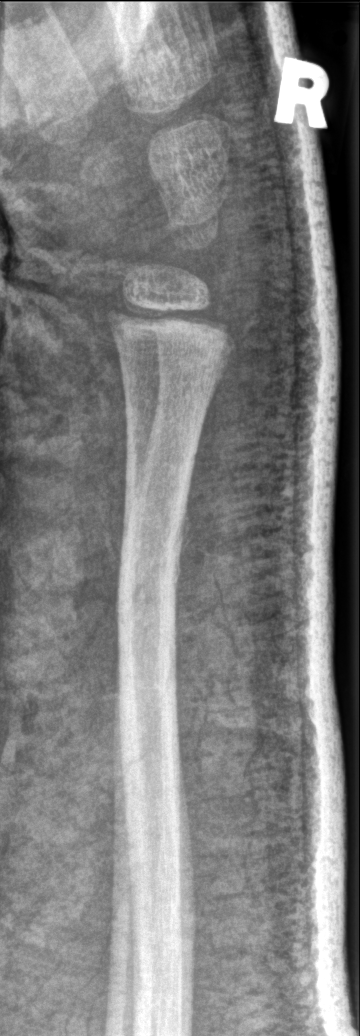
R wrist XR; lat projection; follow-up study; cast present; image size 360x1036.
FINDINGS — One fracture at (left=111, top=505, right=191, bottom=679).